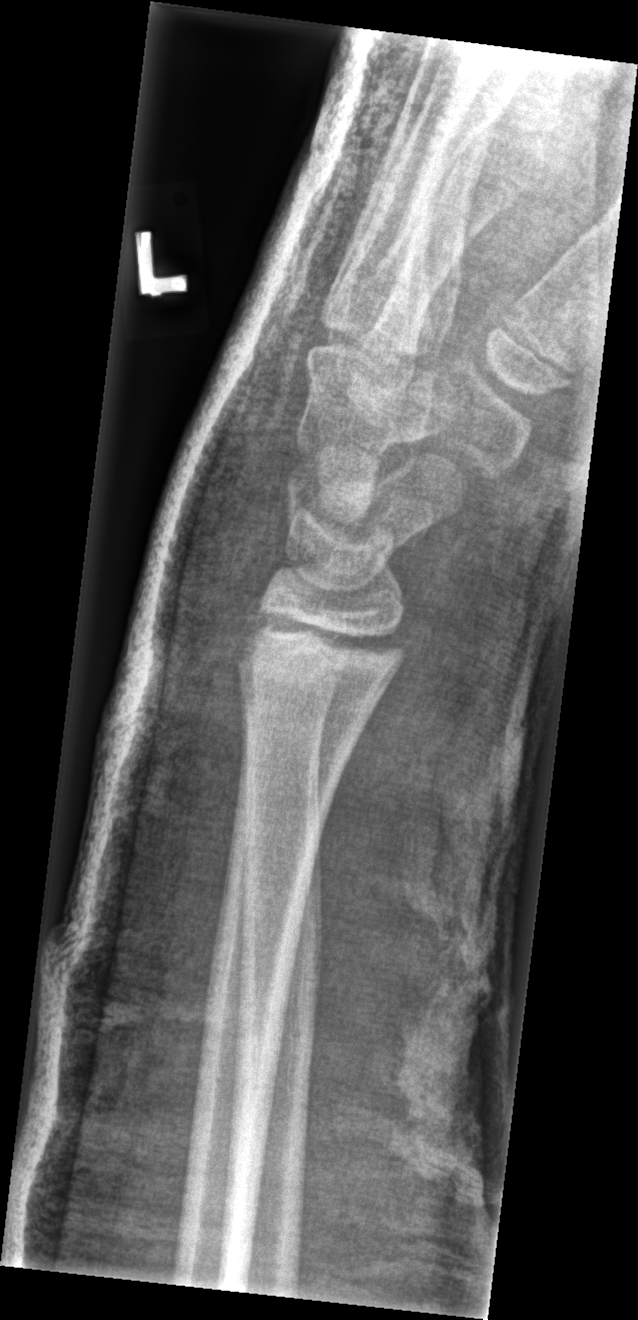 Lat | left wrist plain film | 12.9y M | cast in situ | image size 638x1320:
(coordinates are [x1, y1, x2, y2] in image pixels)
AO code: 23r-E/1; 23u-E/7
Fx: 1 @ <241,603>-<410,673>